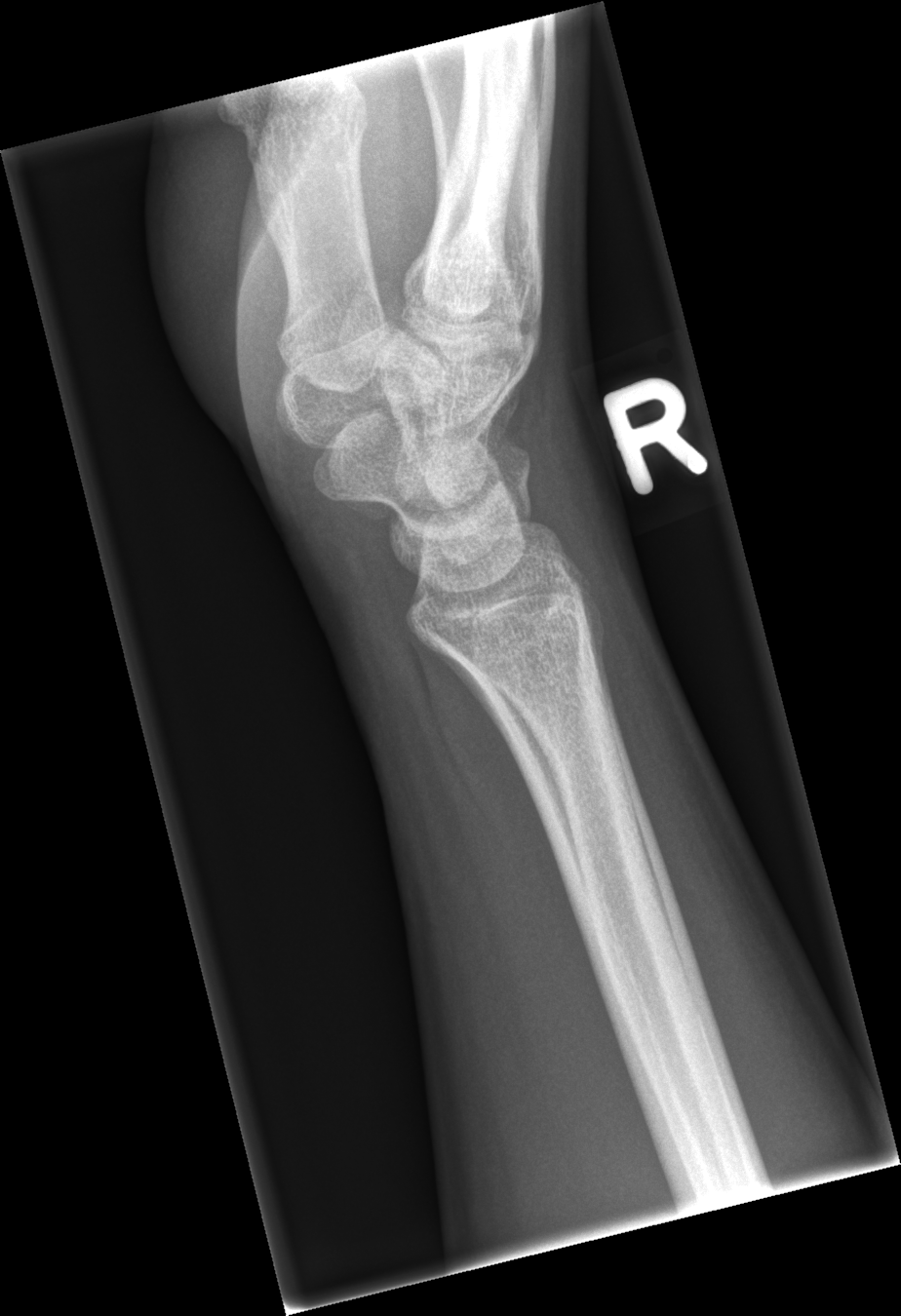 Lat projection, right wrist XR —
Q: Fracture present?
A: Fracture: none labeled